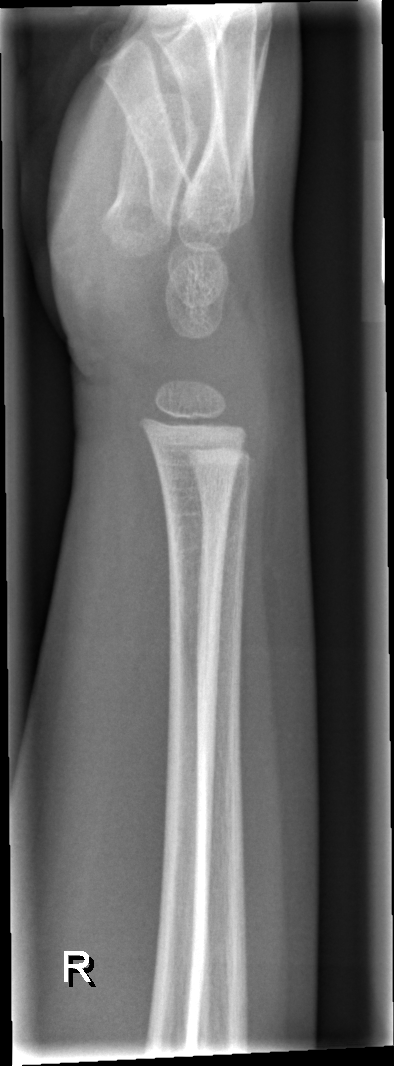 Lat view · R wrist plain film
Q: Any fracture seen?
A: No fracture bounding box